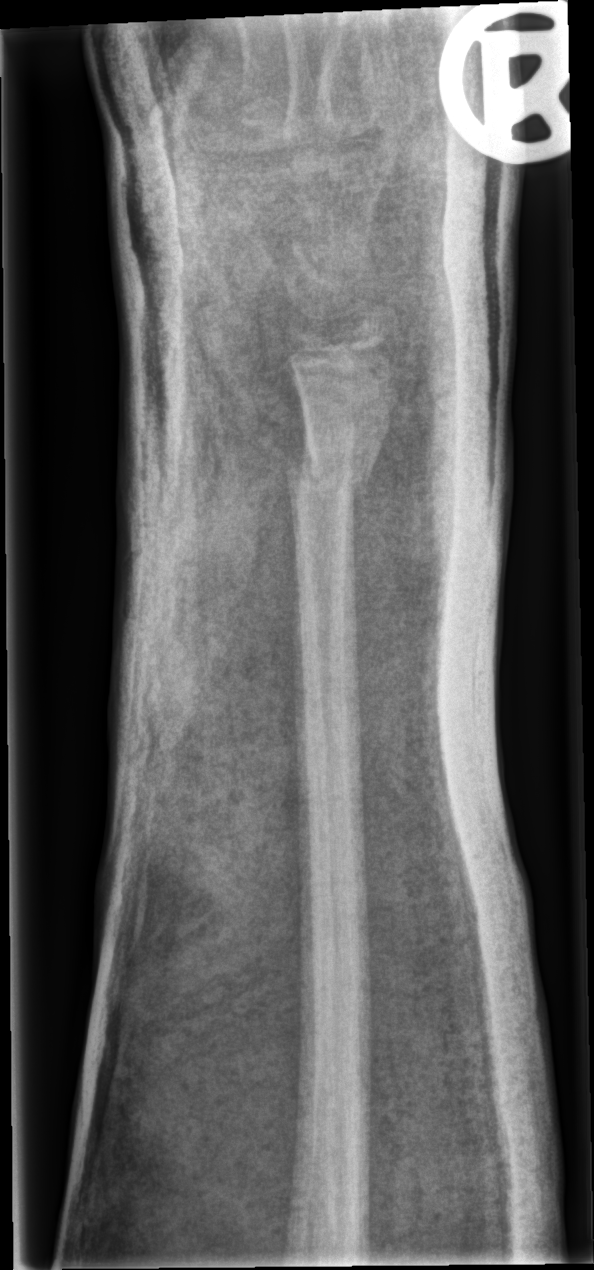

Right wrist XR, lat, subsequent exam, in cast:
  # boxes as x1,y1,x2,y2 (top-left / bottom-right, pixel units)
  fracture: 1 @ [282, 426, 384, 518]